PA/AP projection, right wrist XR, male, 16.3 yo, subsequent exam, cast present, 91.2 mm image width, image size 633x1092 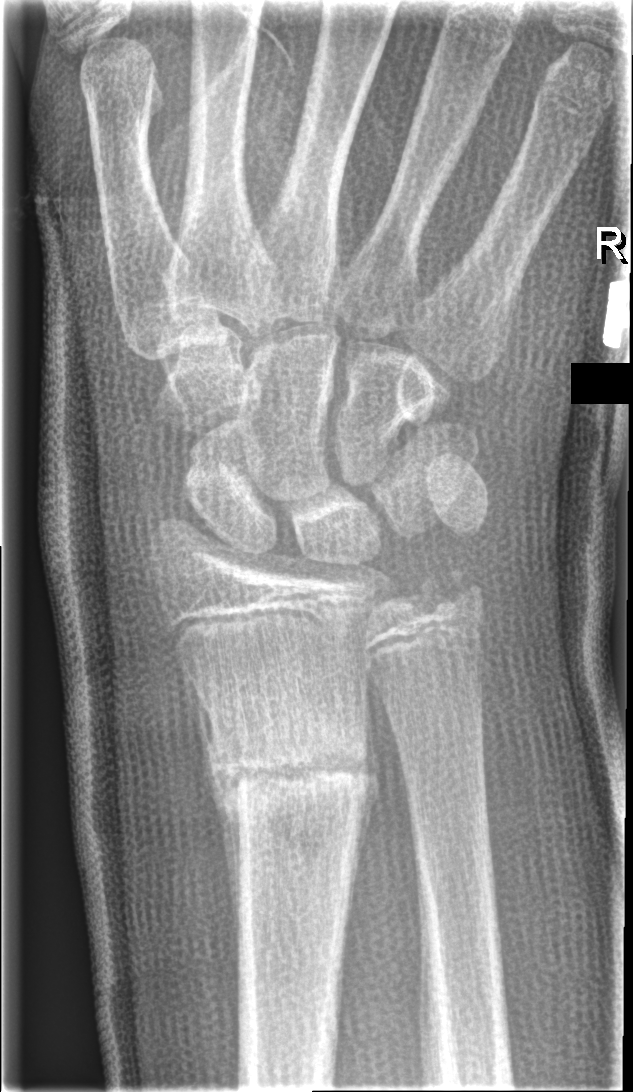
Pixel coordinates, top-left origin, xyxy. AO code 23r-M/3.1; 23u-E/7. Bone fractures — [204, 710, 377, 837] [405, 560, 490, 627]. Periosteal reaction: [184, 664, 243, 967], [343, 694, 381, 948].